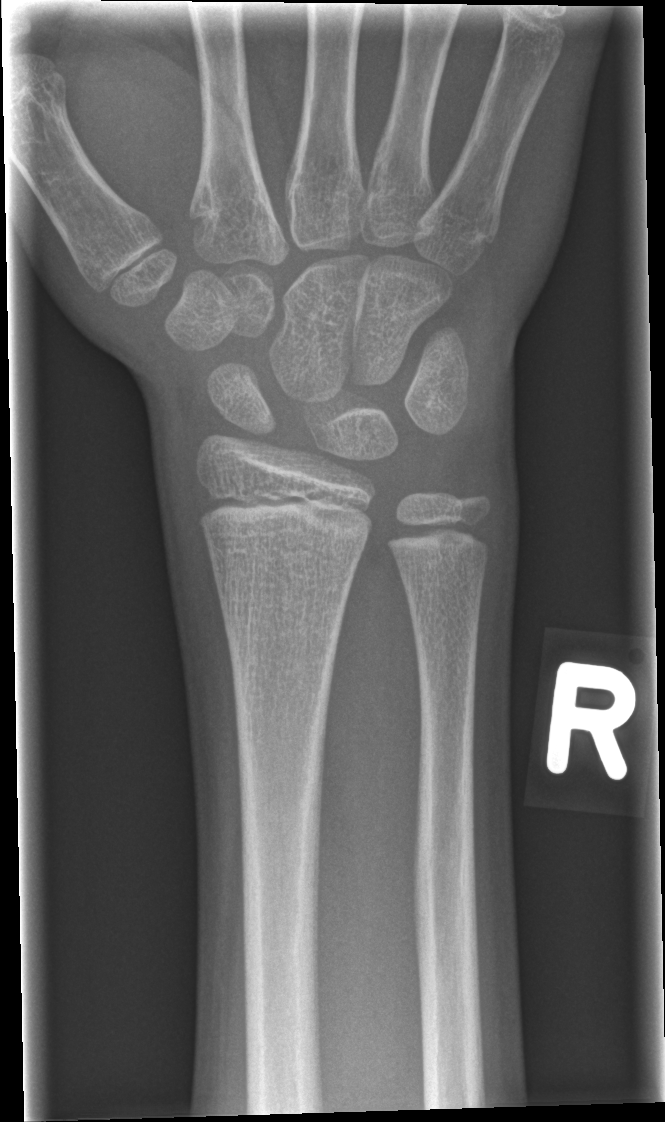
Frontal projection; right wrist X-ray; Siemens; image size 665x1122
FINDINGS — No fracture bounding box.